PA/AP; R pediatric wrist radiograph; pediatric patient (boy, age 14.1); follow-up; in cast:

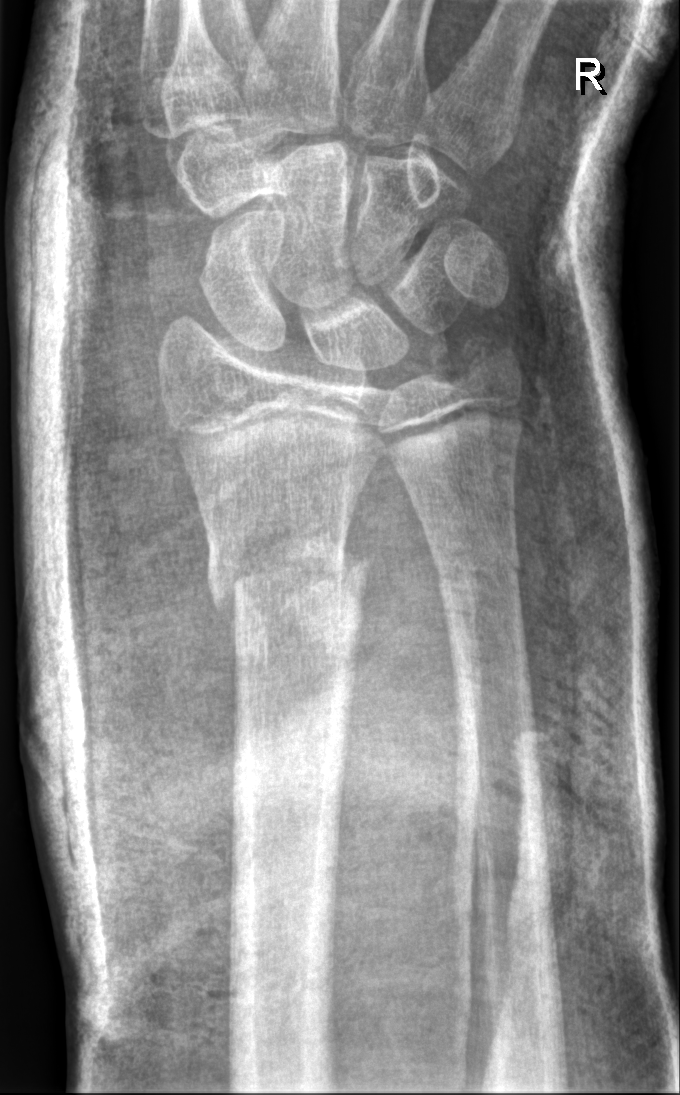

(bounding boxes in image-pixel xyxy)
Q: AO code?
A: Fracture classified AO/OTA 23-M/3.1; 23u-E/7
Q: Is there a fracture?
A: Three fractures at 201,526,375,626
  429,546,528,602
  457,326,523,382